Obl | Lt pediatric wrist radiograph | age 16.9 y, male | follow-up study.
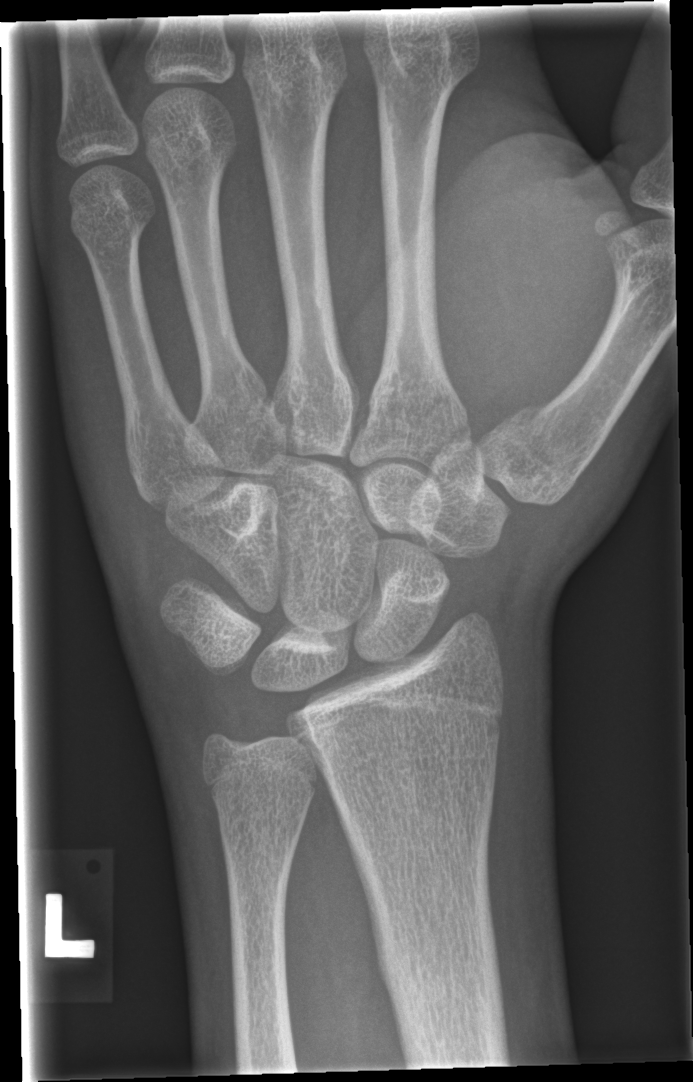

FINDINGS — (bounding boxes in image-pixel xyxy) One bone fracture at <363,890>-<512,1045>.